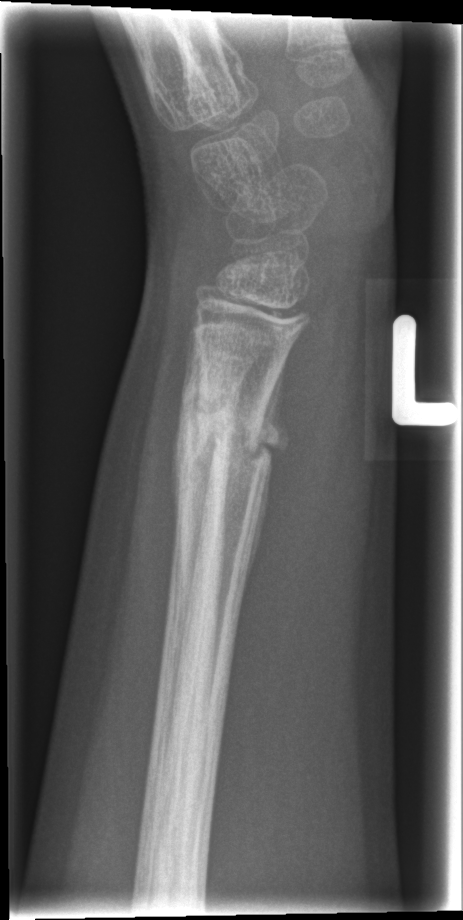

Lateral projection, Lt wrist plain film.
Q: Is there periosteal reaction?
A: Periosteal new bone — 240,355,290,607; 167,324,194,551
Q: Fracture present?
A: Bone fracture identified at 176,397,238,485 | 193,422,275,475
Q: What is the AO/OTA classification?
A: Fracture classified AO/OTA 23-M/3.1